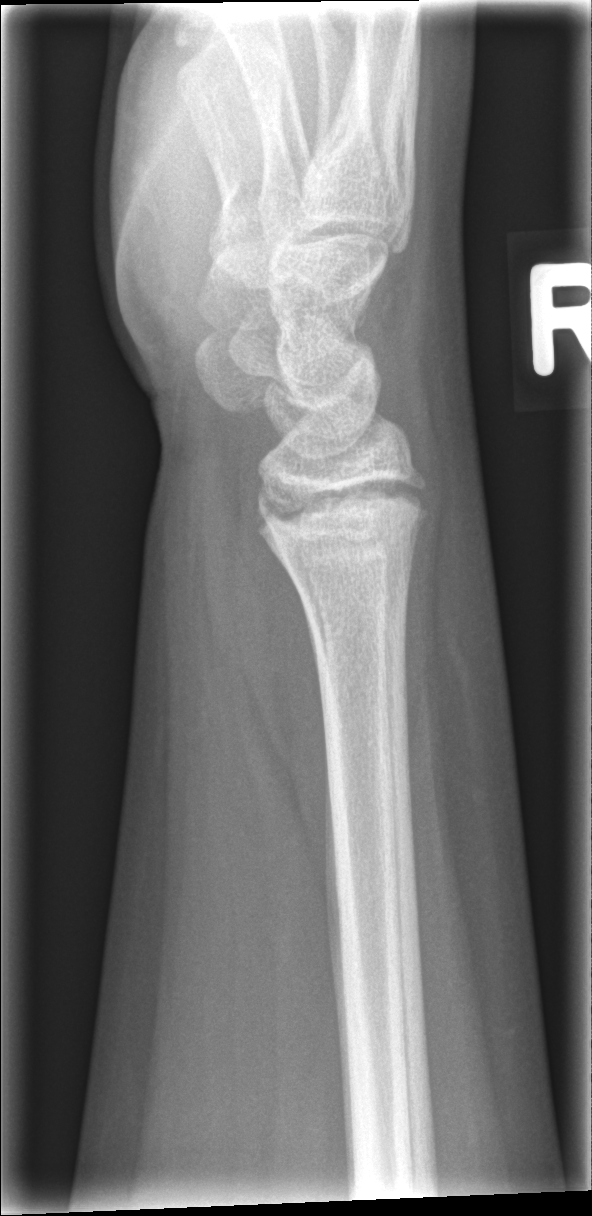
R pediatric wrist radiograph · lateral view · 85.2 mm image width:
FINDINGS: Bone fracture: 255,473,431,557. One positive pronator fat-pad sign at 215,427,342,918.